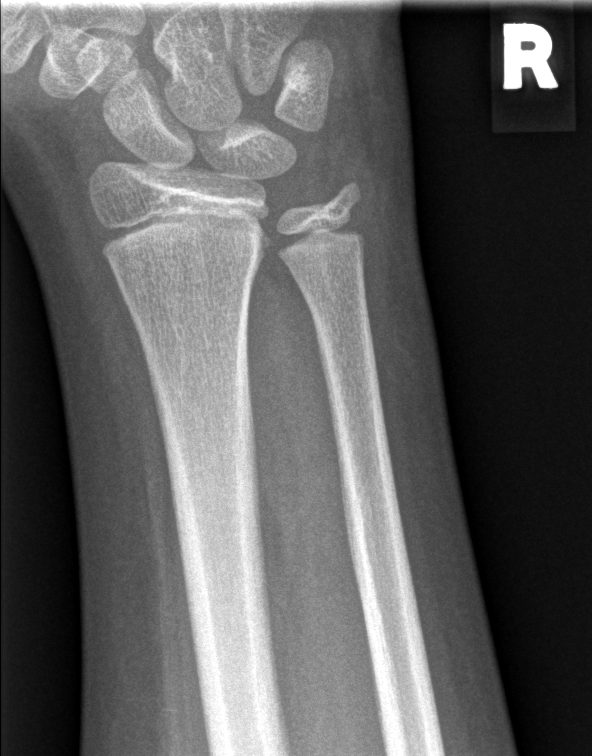

Right wrist X-ray, frontal view, pediatric patient (male, age 11.5)
fracture: none labeled